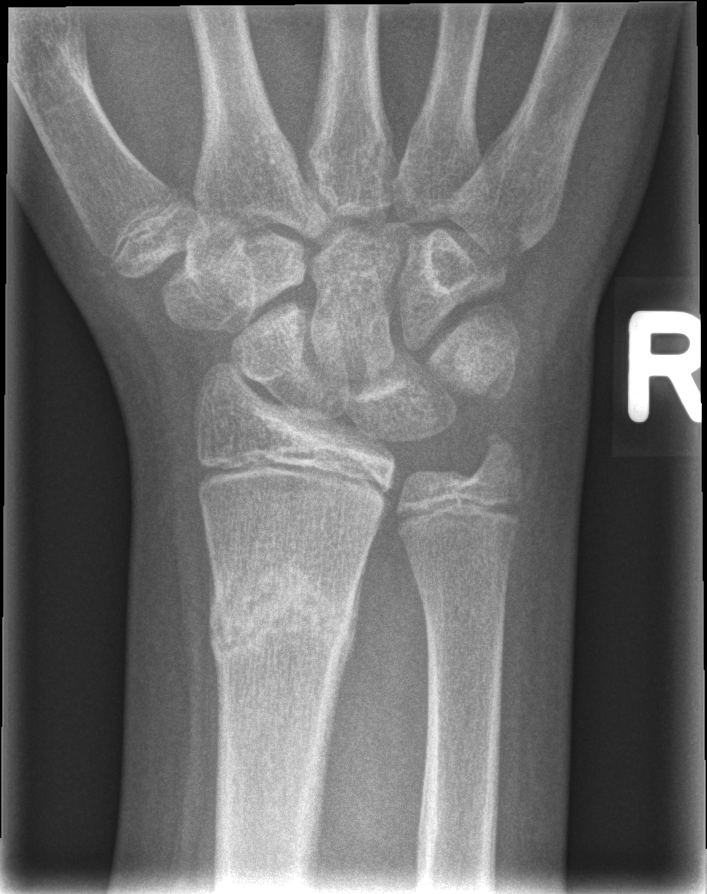
AP; Rt wrist plain film; pediatric patient (boy, age 12.8); 707x894.
* Fracture identified at <203,556>-<360,668> <465,423>-<528,488>.
* AO code 23r-M/3.1; 23u-E/7.
* Decreased bone density (osteopenia).